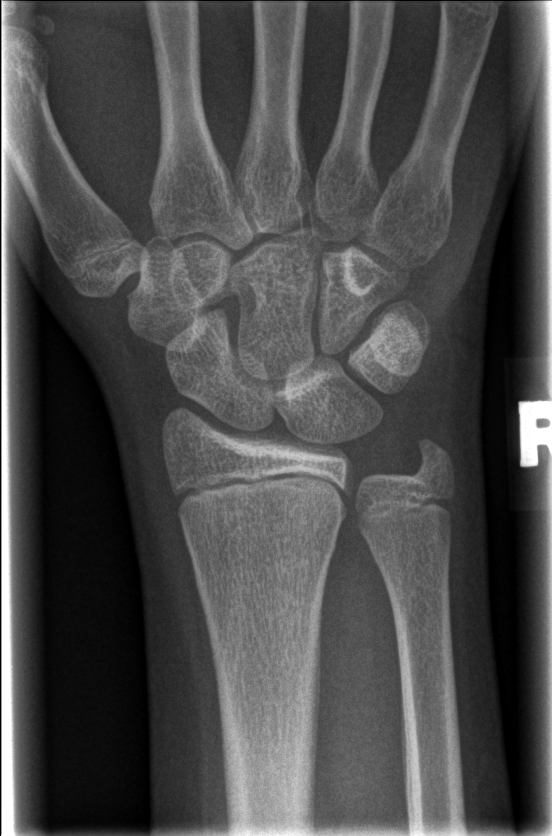 R wrist XR · posteroanterior.
* Fracture present, though not clearly seen in this view.
* Fracture classified AO/OTA 23r-M/2.1.